Rt plain radiograph of the wrist · AP · pediatric patient (female, age 11.6)
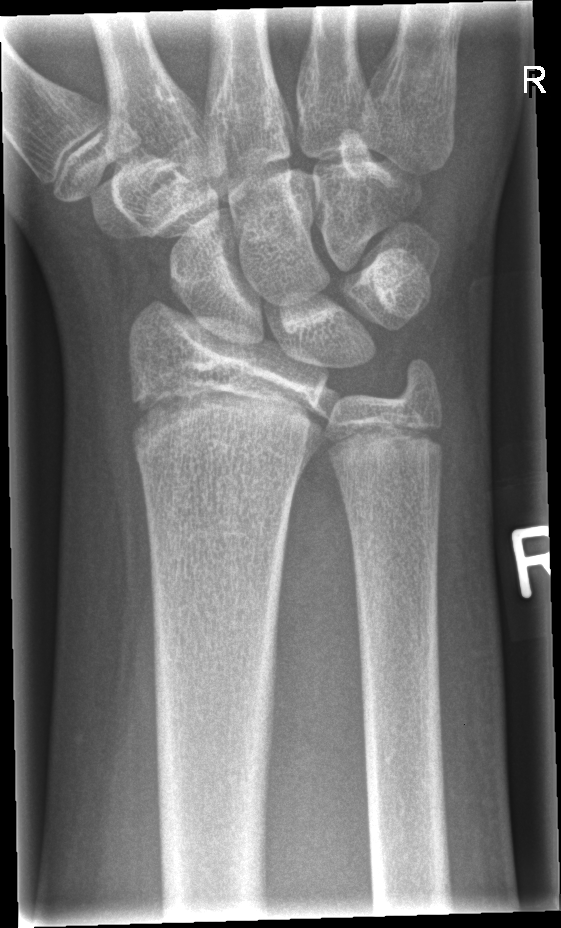 No fracture annotation.